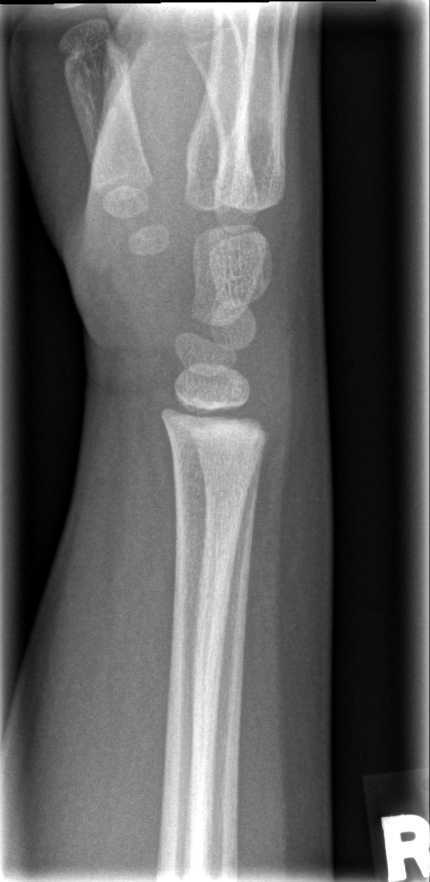

R wrist X-ray; lateral; pediatric patient (girl, age 5.8); index exam; 430 x 882 px
FINDINGS — Fracture: none labeled.